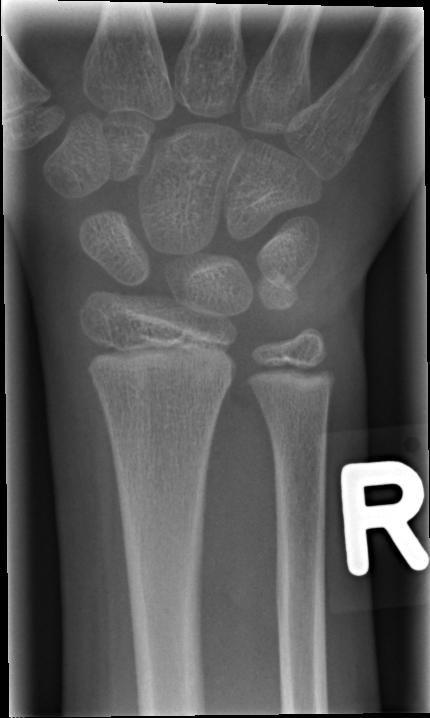

PA/AP projection, R pediatric wrist radiograph, 8.3-year-old girl, 430 by 718 pixels —
{
  "fracture": "none labeled"
}